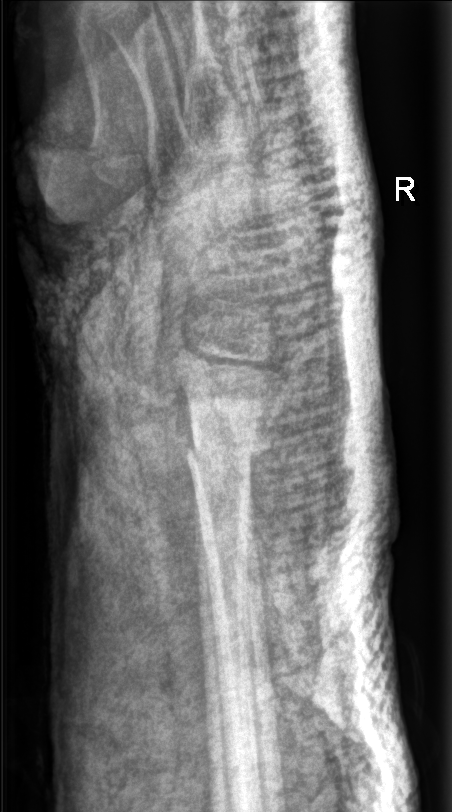

Right wrist radiograph; lateral view; cast present; image size 452x812.
Fx — bbox(178, 425, 263, 491).